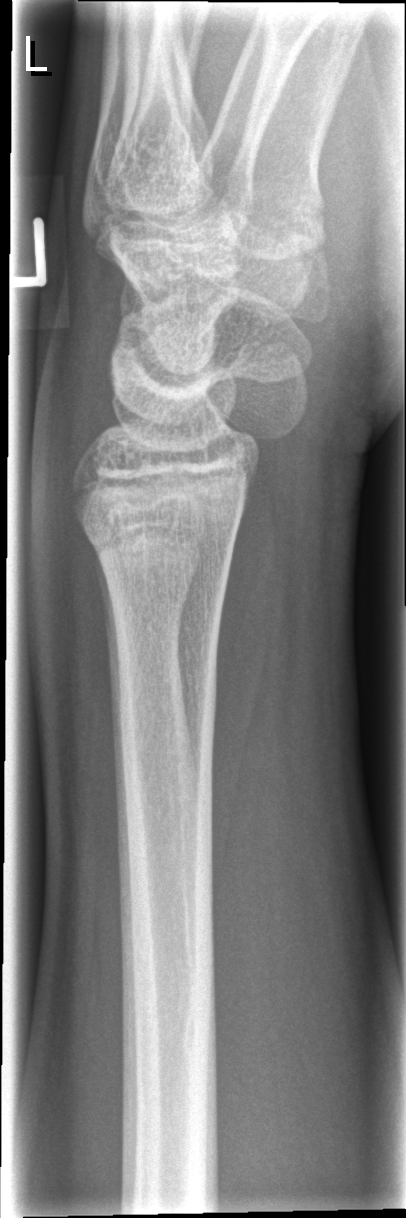
L pediatric wrist radiograph | lateral | 58.5 mm image width | 406 by 1218 pixels —
FINDINGS — One bone fracture at [74, 505, 240, 596].